Rt wrist XR; PA projection; pediatric patient (female, age 7.4); index exam; image width 81.9 mm

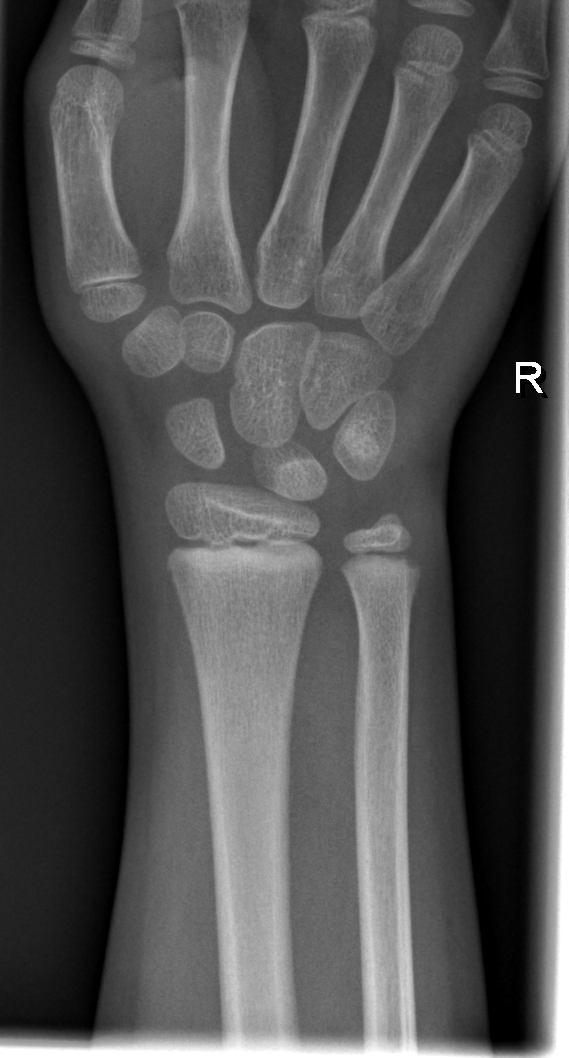
Fracture: none labeled.